Lateral view · L wrist radiograph · pediatric patient (male, age 7.6) · 502 x 950 px:

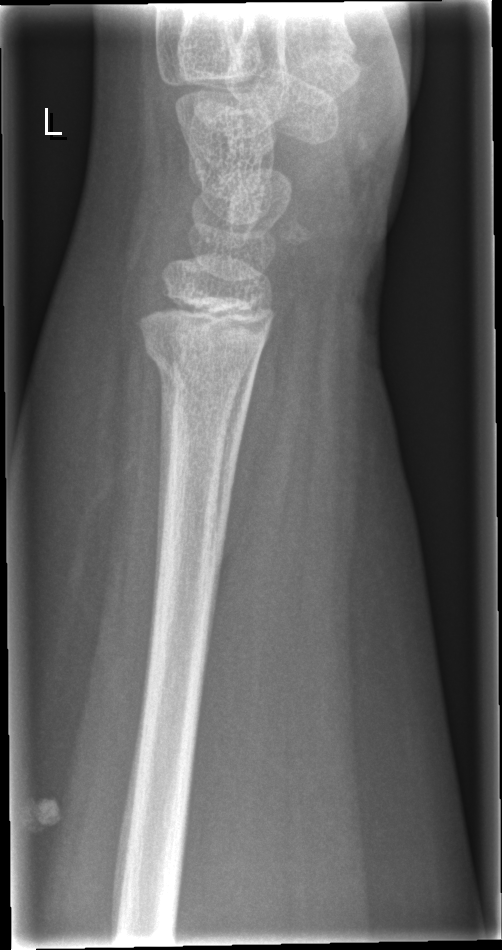 Q: Is there a fracture?
A: One Fx at (141, 333, 265, 397)